Right wrist plain film · lat view · 547x1152 — 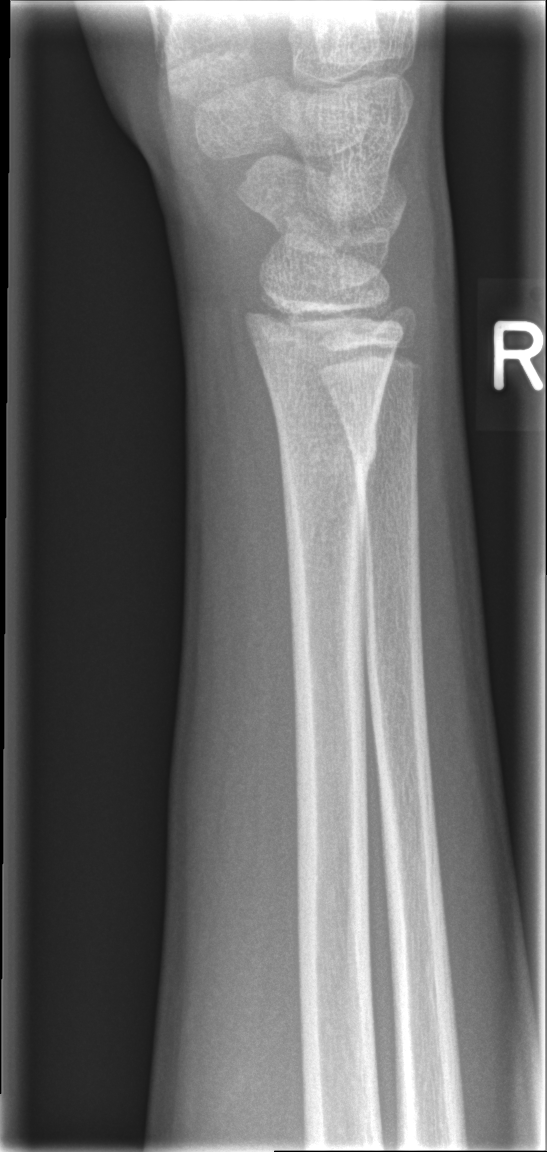
• One bone fracture at (276, 424, 381, 477).